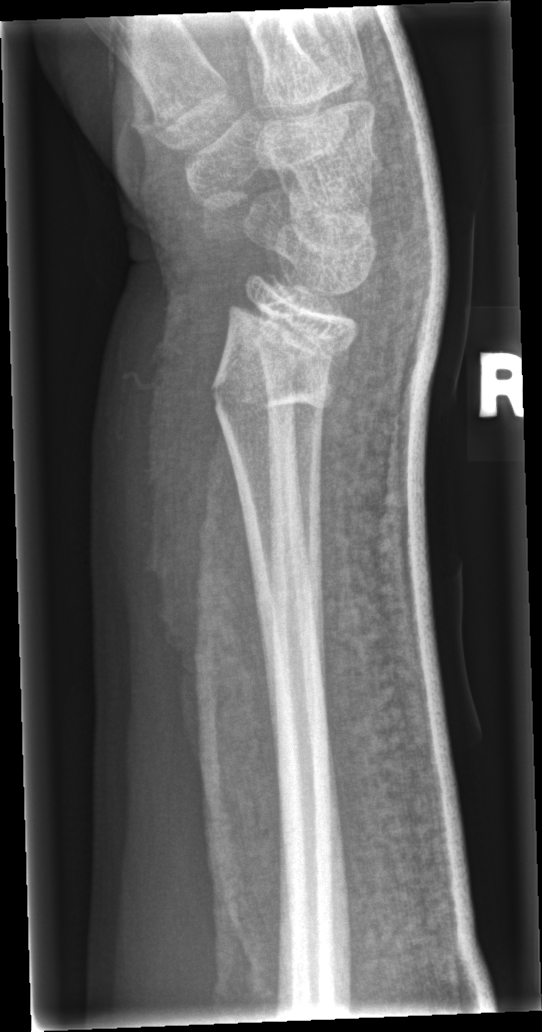

Right wrist X-ray, lateral, female, 9.8 yo, follow-up study, in cast, image size 542x1032:
FINDINGS — One Fx at 208,361,339,431. Fracture classified AO/OTA 23r-M/3.1; 23u-E/7.